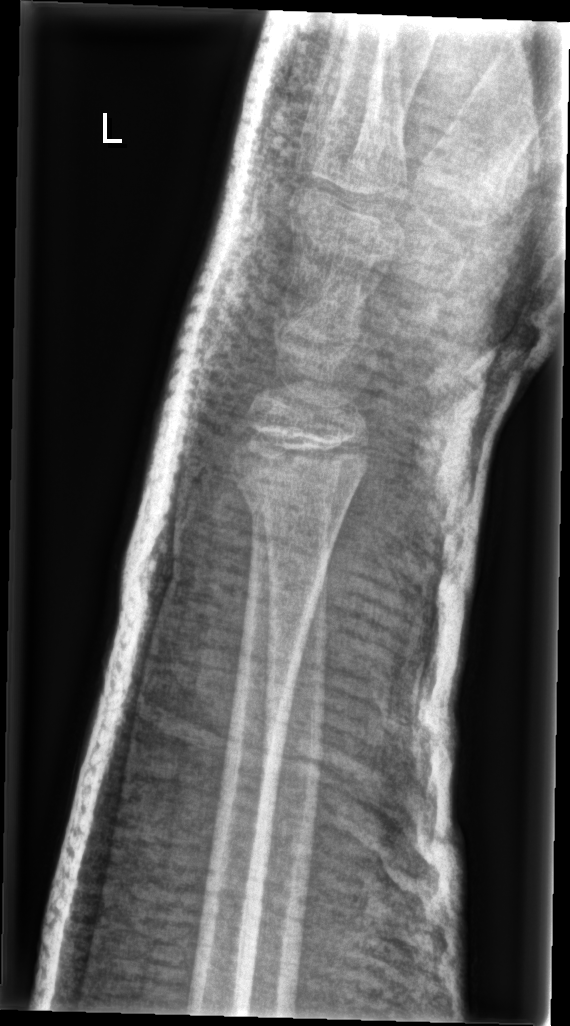

L wrist X-ray · lateral projection · follow-up study · 570x1026
* Pixel coordinates, top-left origin, xyxy.
* Bone fracture: (left=222, top=427, right=374, bottom=523).